AP view; right wrist radiograph; 15.5-year-old male:
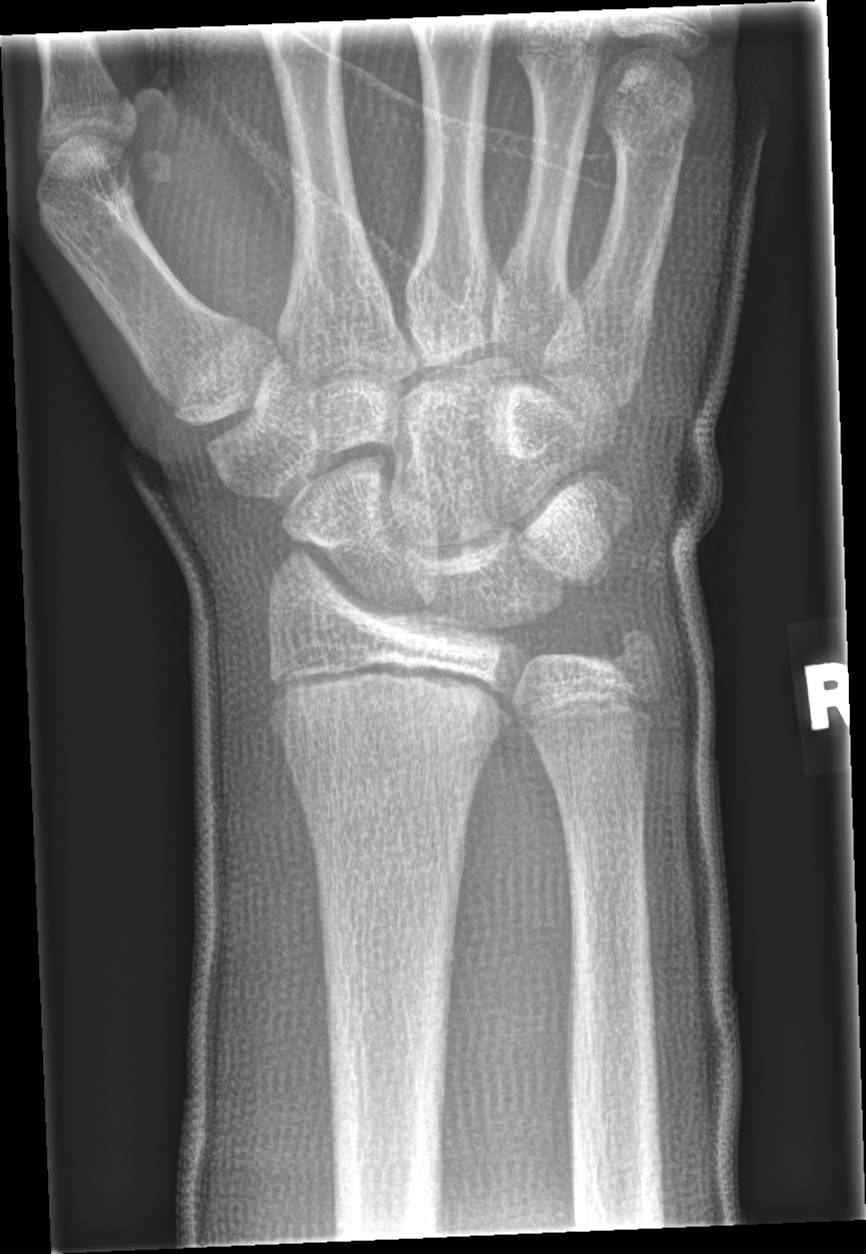
ao: 23r-E/2.1; 23u-E/7
fracture: <267,651>-<515,749>; <605,618>-<669,678>